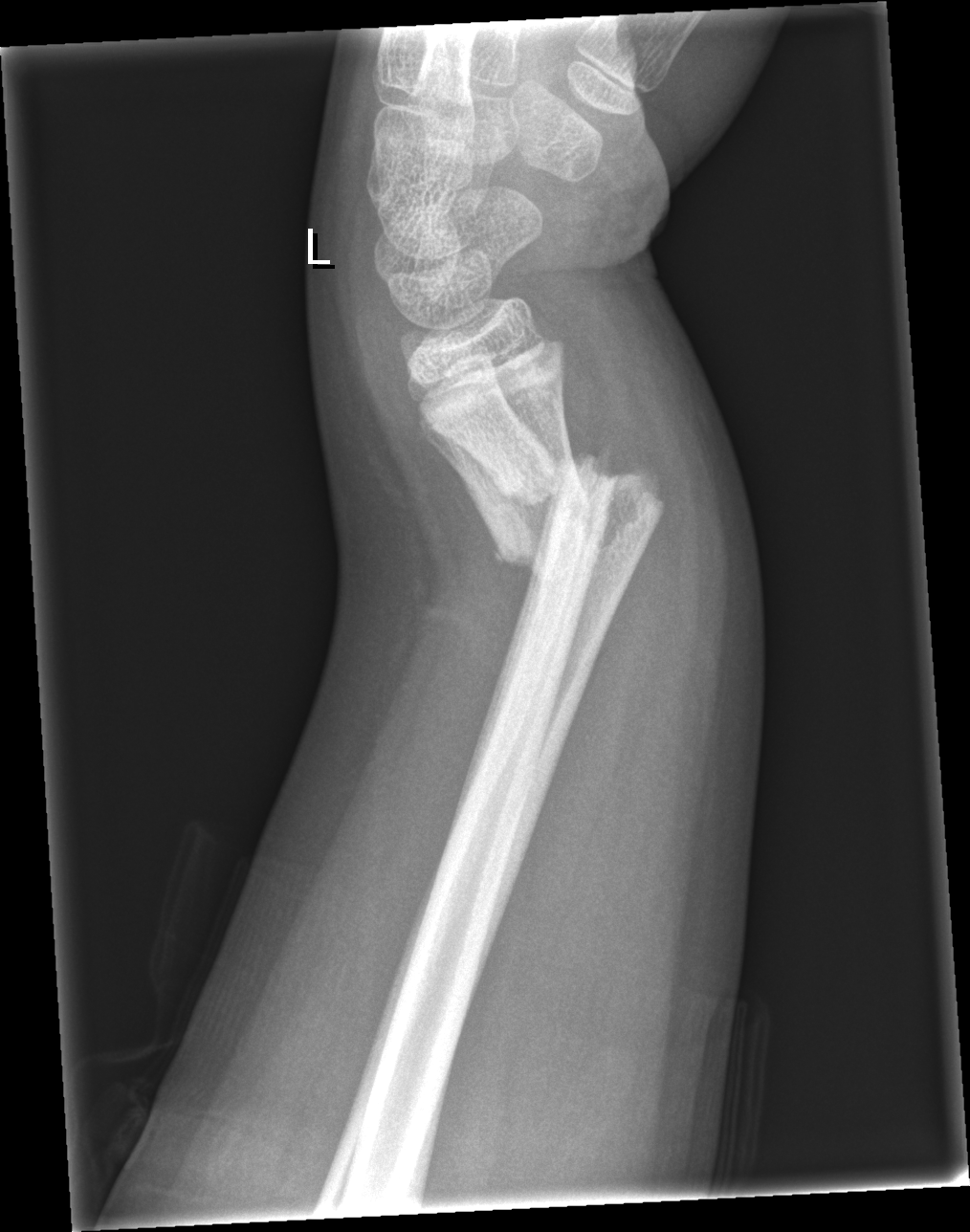 Left wrist radiograph, lateral, 10.5-year-old boy, index exam, detector: Siemens
Fracture classified AO/OTA 23-M/3.1.
Fracture: [492, 440, 670, 577].